R pediatric wrist radiograph; lateral projection; 13.8-year-old boy: 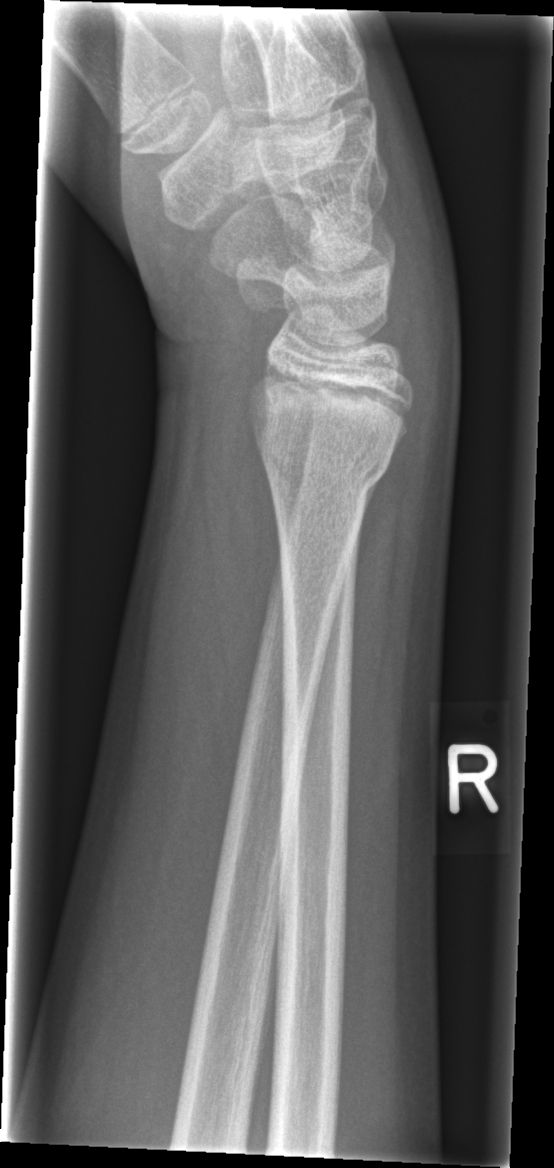
Findings: One bone fracture at [256, 429, 393, 520].